Right wrist XR; lat; subsequent exam; 844 x 1228 px —

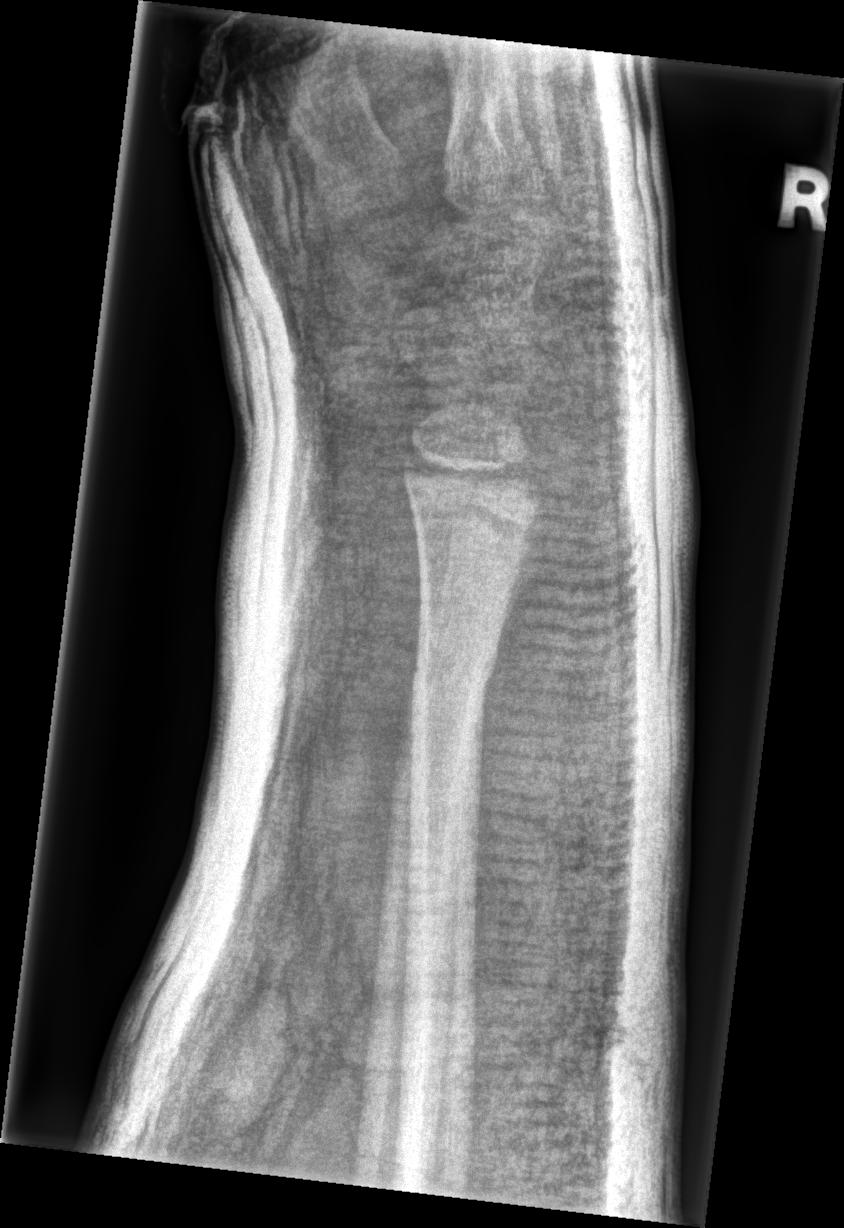

{"ao": "23r-M/3.1", "fracture": "1 @ (left=407, top=627, right=500, bottom=731)"}